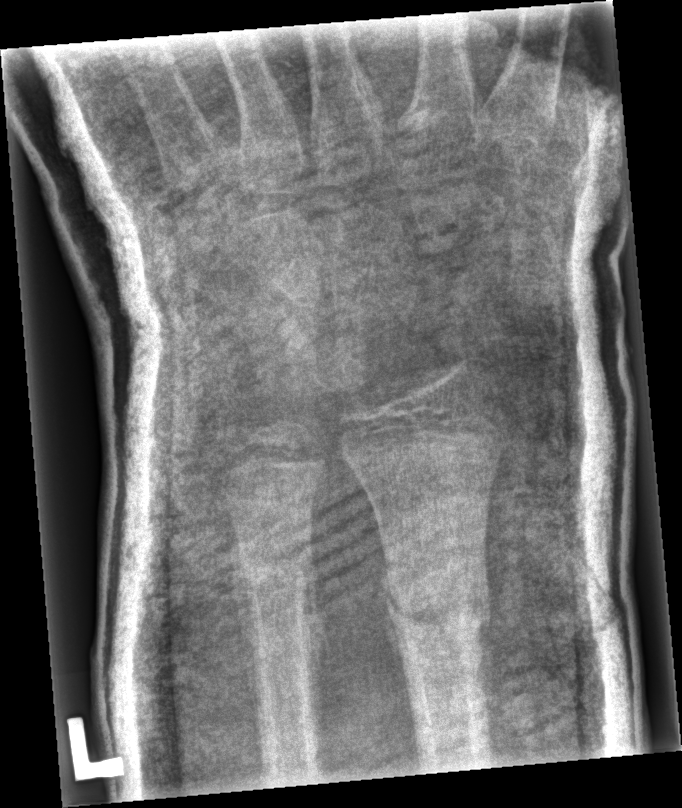 AP view | L wrist radiograph | 10.7y M | cast present.
Coordinates are [x1, y1, x2, y2] in image pixels. Bone fracture: 378 564 494 645; 232 533 323 623.